Frontal view · left plain radiograph of the wrist:

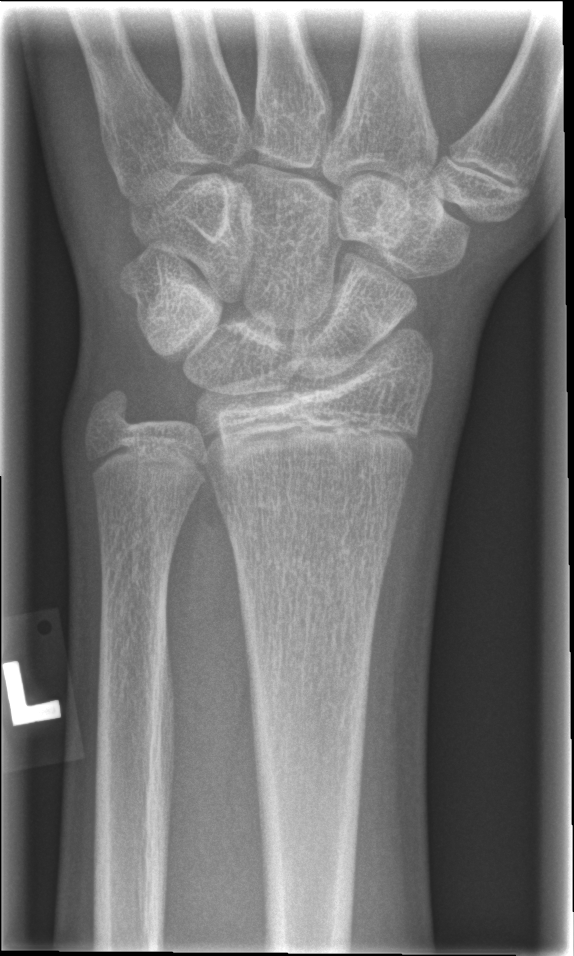   fracture: none labeled